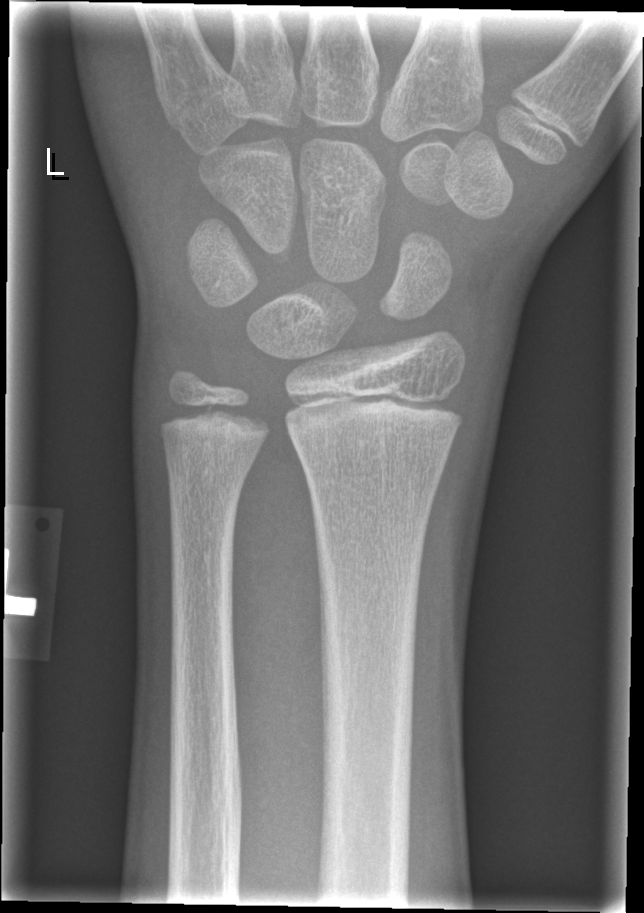 L wrist plain film | AP | age 11.9 y, boy | presentation radiograph | Siemens:
fracture: none labeled